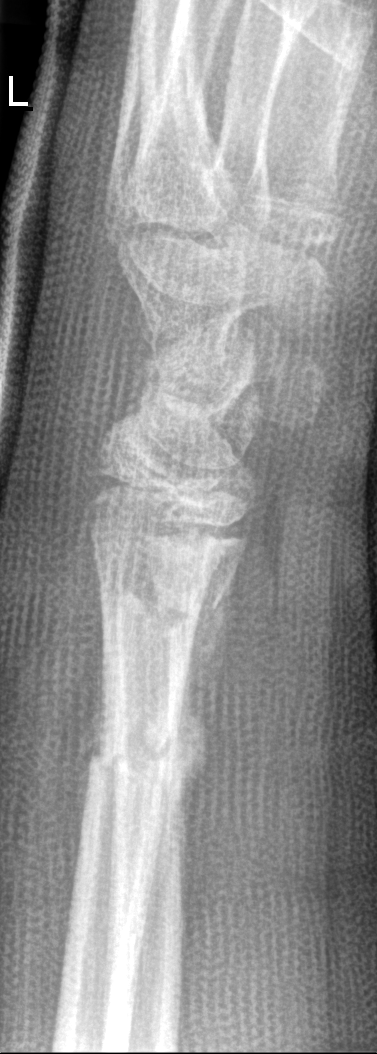 Lateral projection, L pediatric wrist radiograph, imaged through cast.
Boxes as x1,y1,x2,y2 (top-left / bottom-right, pixel units).
Fracture: <90,697>-<191,816>; <107,570>-<228,646>.
Fracture classified AO/OTA 22r-D/4.1; 23u-M/3.1.
Periosteal thickening: <156,661>-<206,869>; <77,630>-<105,863>; <185,583>-<228,687>.